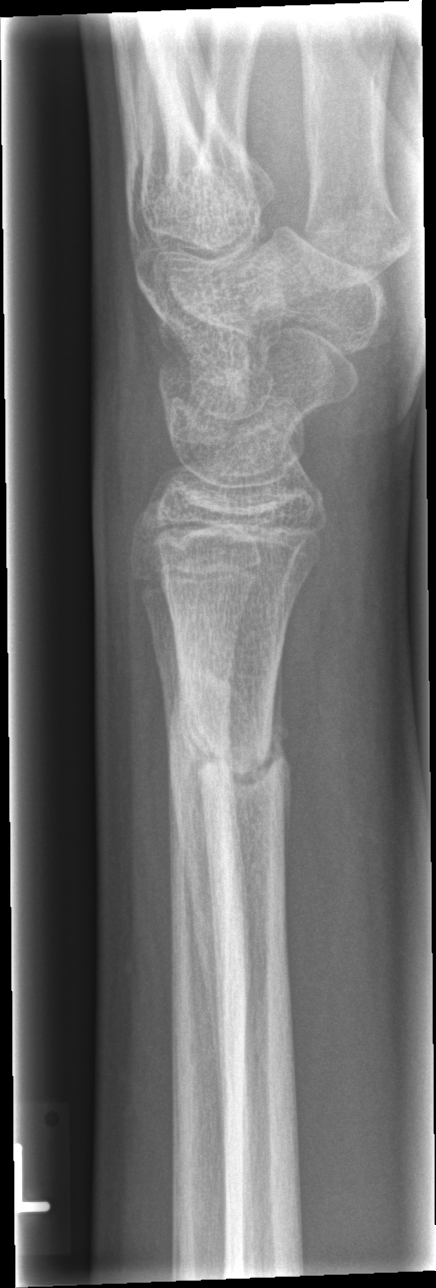 Lat; Lt wrist radiograph —
ao: 23r-M/3.1; 23u-M/2.1; 23u-E/7
osteopenia: present
fracture: <177,697>-<296,816>
periostealreaction: 2 @ <169,667>-<223,1126>, <264,647>-<292,874>